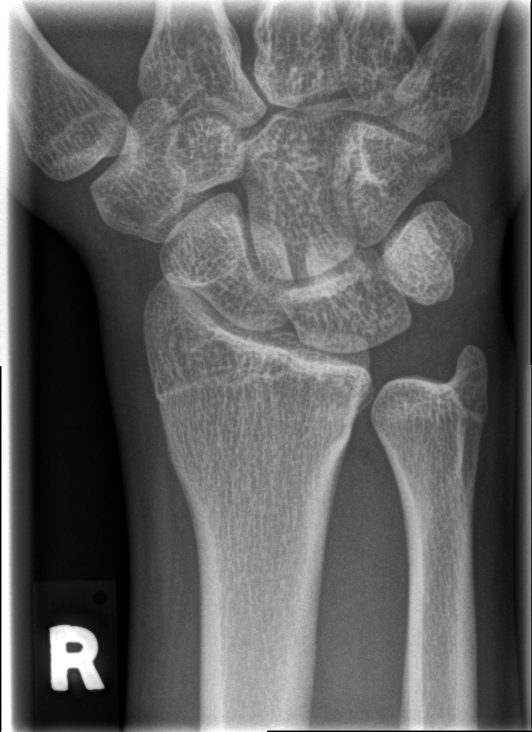 R plain radiograph of the wrist | posteroanterior | 17.1y M | 76.6 mm image width
Q: Is there a fracture?
A: Fx: none